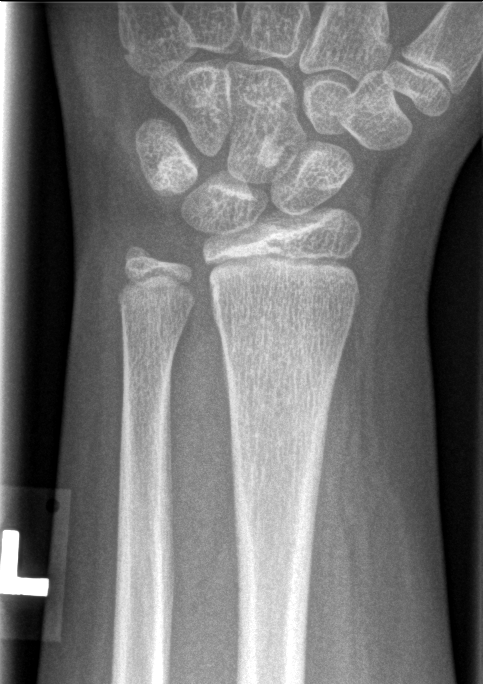
Frontal, Lt plain radiograph of the wrist, girl, 11.2 yo, acquired on Siemens —
Findings: No fracture labeled. Bone lesion — [x1=256, y1=131, x2=282, y2=171].